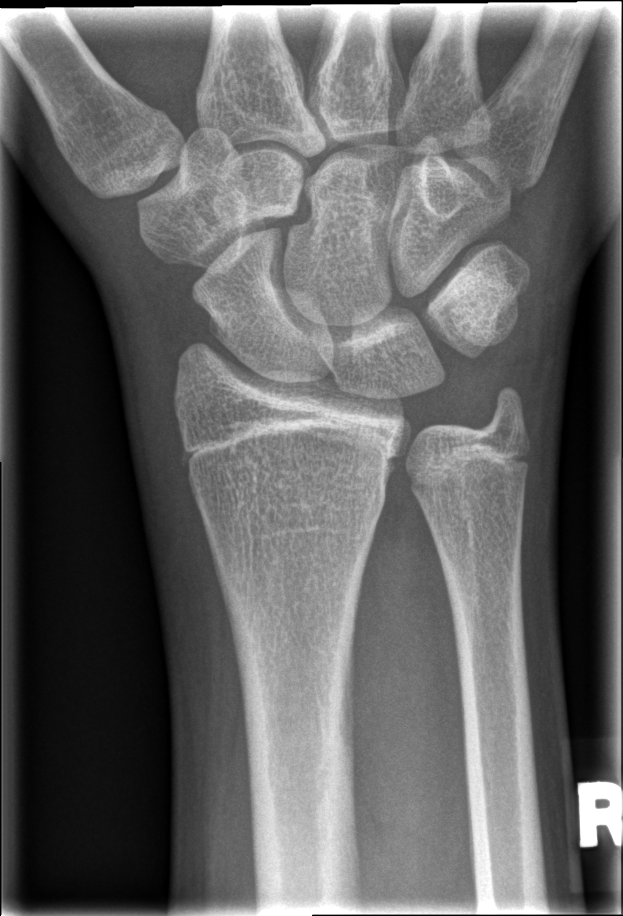 AP, right wrist plain radiograph of the wrist, male, 18 yo, Siemens.
Bone fracture: none labeled